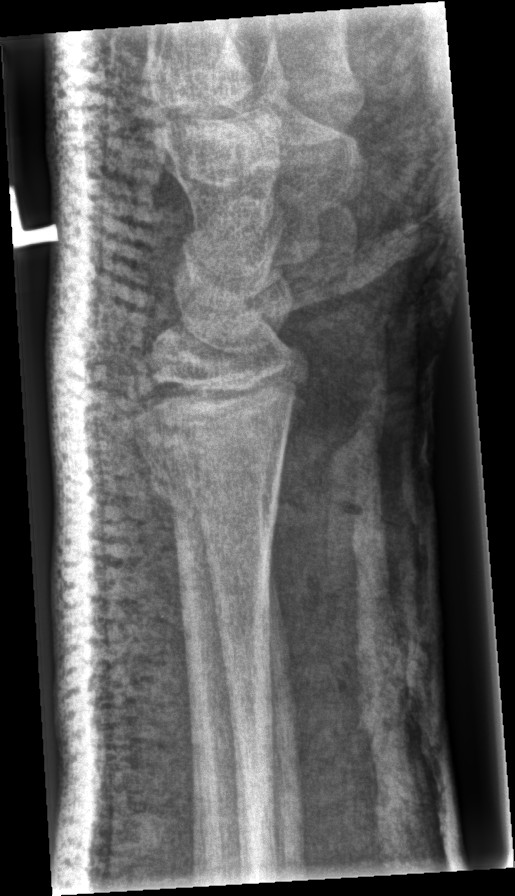

Lateral view; left pediatric wrist radiograph; age 13.3 y, boy; subsequent exam; cast present.
(bounding boxes in image-pixel xyxy)
Fx: 1 @ [143, 433, 289, 524]
AO classification: 23r-M/2.1; 23u-E7